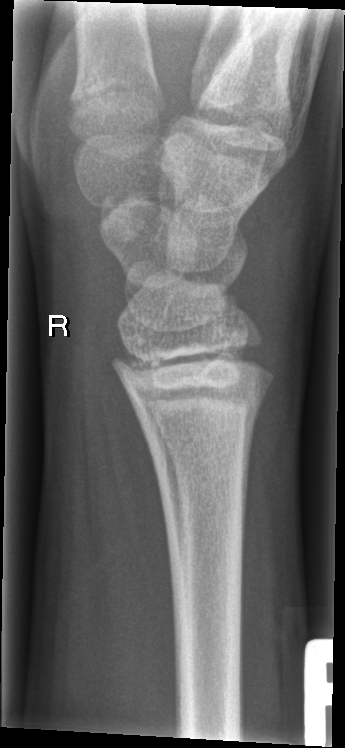 Lateral view; right pediatric wrist radiograph:
Fracture: none labeled.